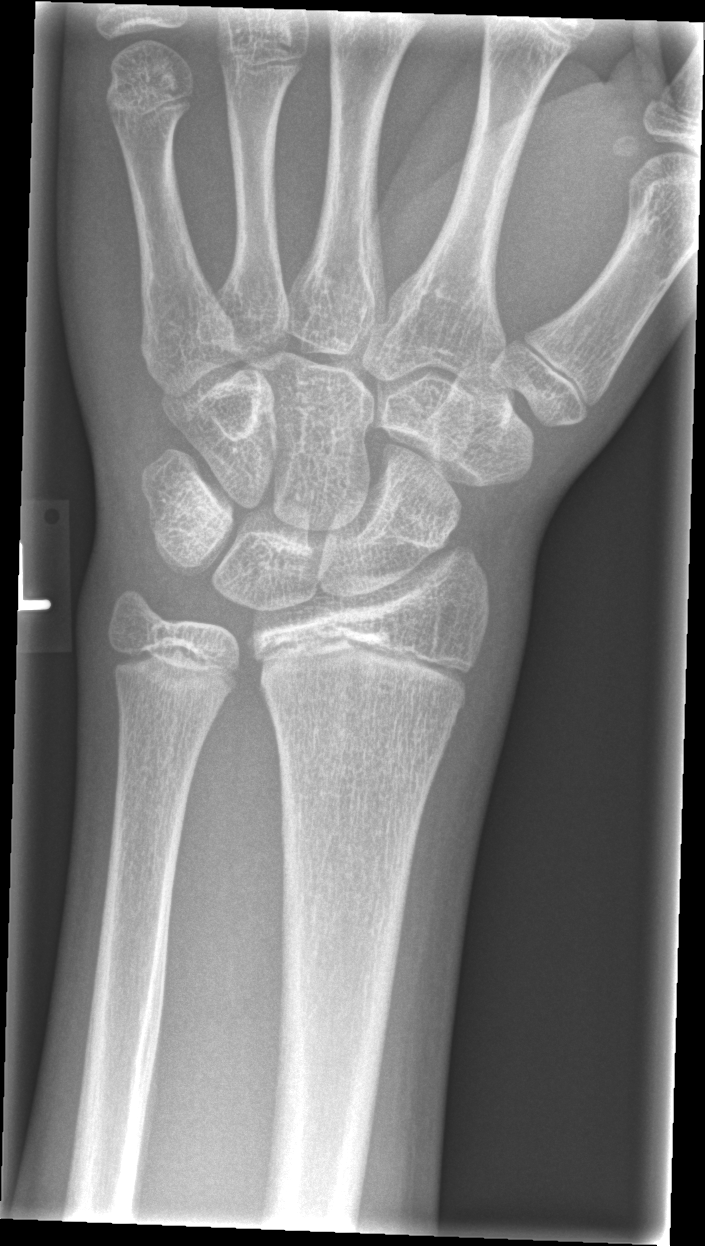

Lt wrist XR, frontal view, age 14.2 y, male.
No Fx annotated.